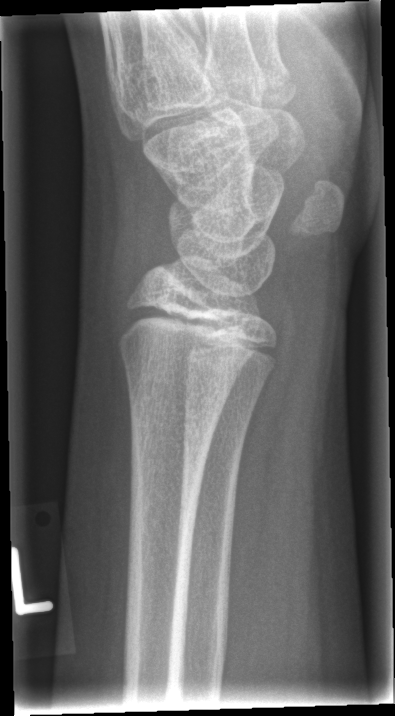

Lt wrist XR, lat projection, female, 11.7 yo
FINDINGS — No fracture annotation.